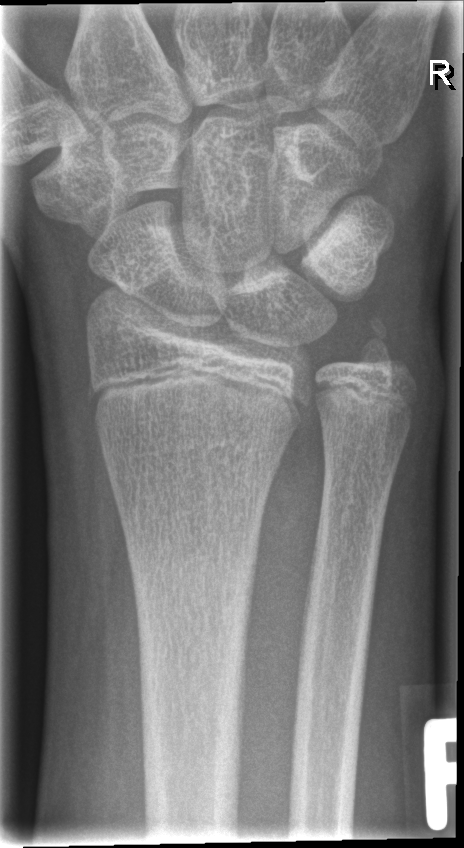 Frontal, right plain radiograph of the wrist, 13.8-year-old girl:
• Coordinates are [x1, y1, x2, y2] in image pixels.
• Bone fracture identified at 357 313 402 378.
• AO/OTA classification: 23u-E/7.